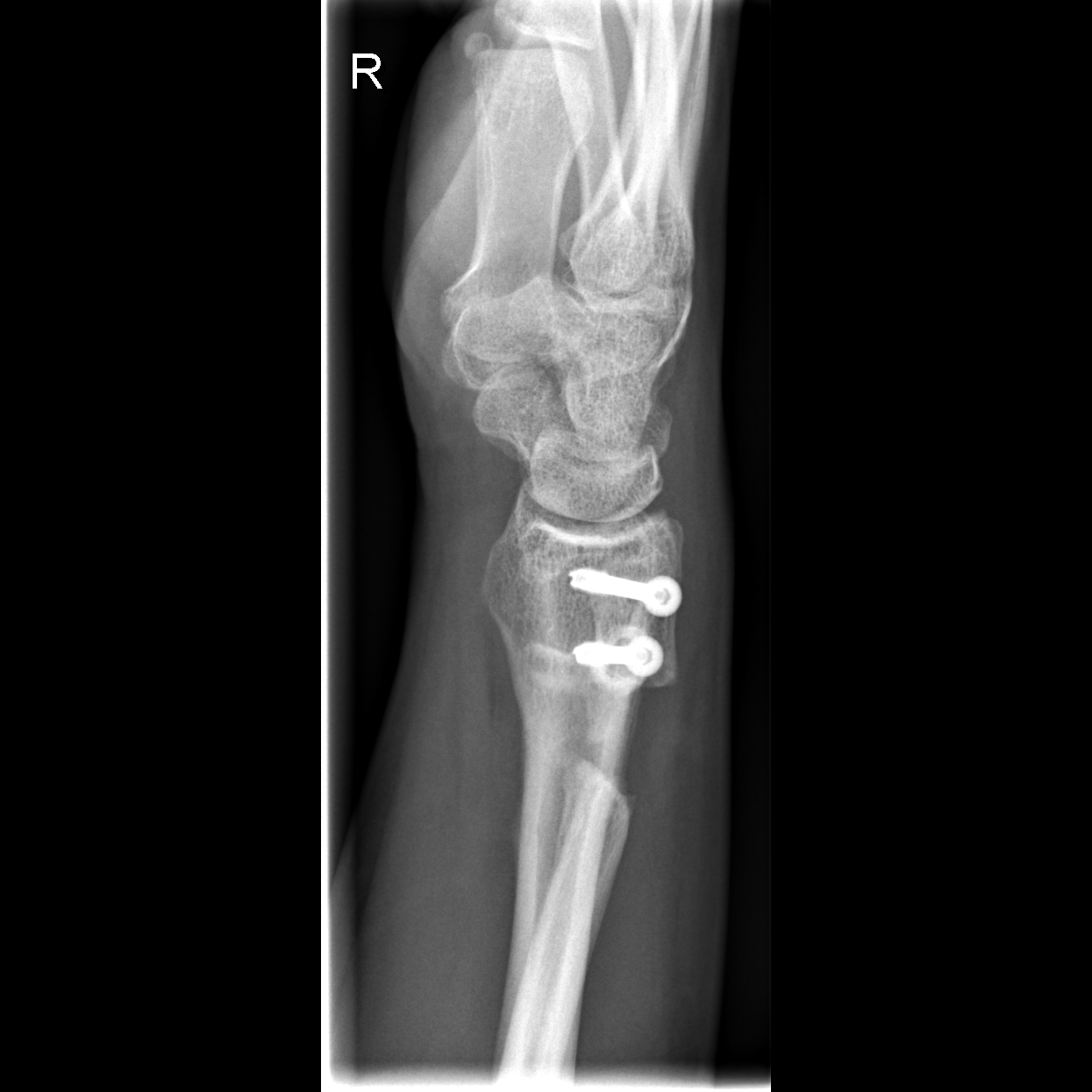

Right wrist radiograph, lateral projection, pediatric patient (boy, age 17.9)
Fracture: none labeled
Hardware: 2 @ [563, 567, 684, 619]; [568, 631, 667, 682]
Osseous anomaly: [547, 597, 660, 831]